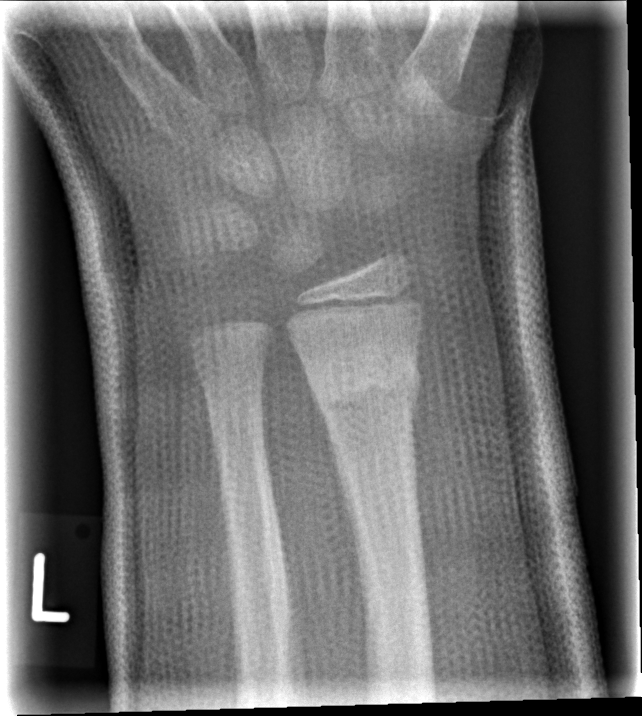

Left wrist plain film; PA view; 6.5y F; follow-up; in cast; Siemens.
AO/OTA = 23r-M/3.1
Fx = [305, 347, 425, 419]